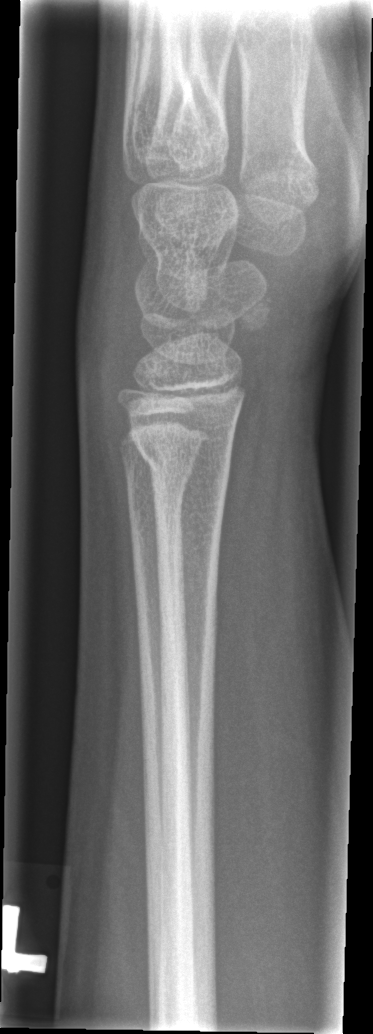

Lt plain radiograph of the wrist · lat view
(boxes as x1,y1,x2,y2 (top-left / bottom-right, pixel units))
Q: Is there a fracture?
A: Fx: [x1=134, y1=432, x2=234, y2=502]